PA | Lt plain radiograph of the wrist | 5.4y F.
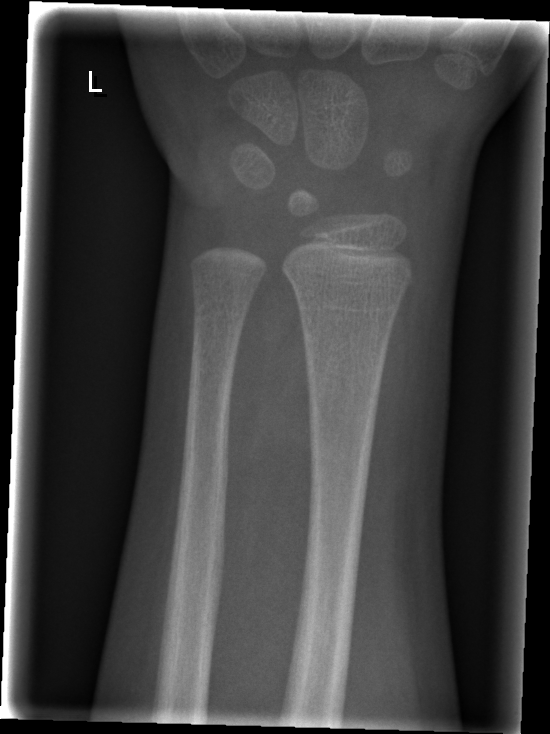
Findings: No fracture annotation.